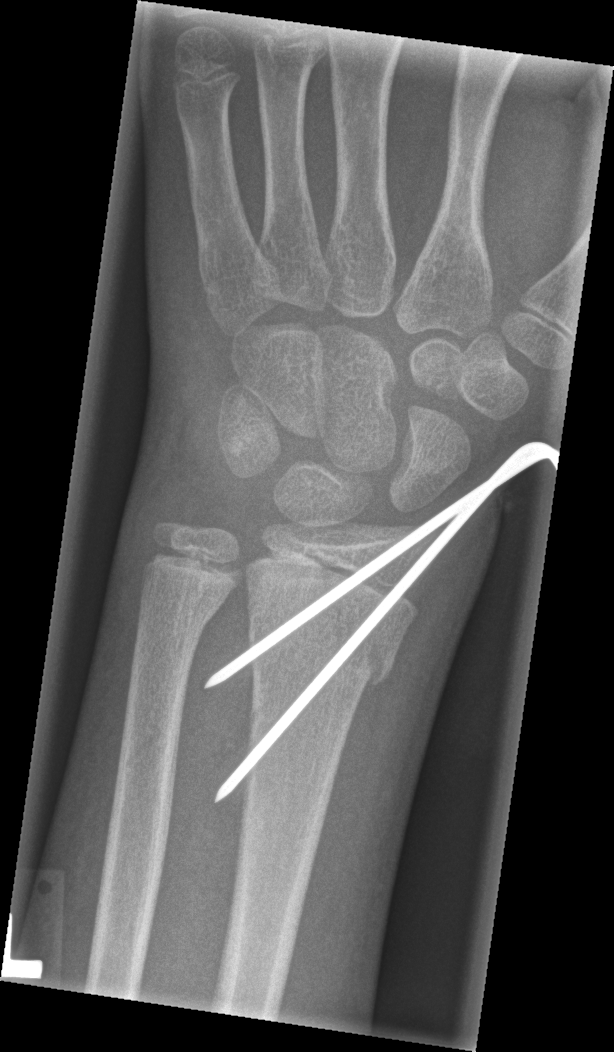
Lt pediatric wrist radiograph, frontal view, 10.4-year-old male, detector: Siemens:
Bounding boxes in image-pixel xyxy.
Osteopenic.
Bone fractures — bbox(249, 588, 418, 694), bbox(135, 584, 223, 638).
Metallic implant — bbox(202, 437, 562, 803).
Fracture classified AO/OTA 23r-M/3.1; 23u-M/2.1.